Right wrist XR; PA; girl, 11.9 yo —
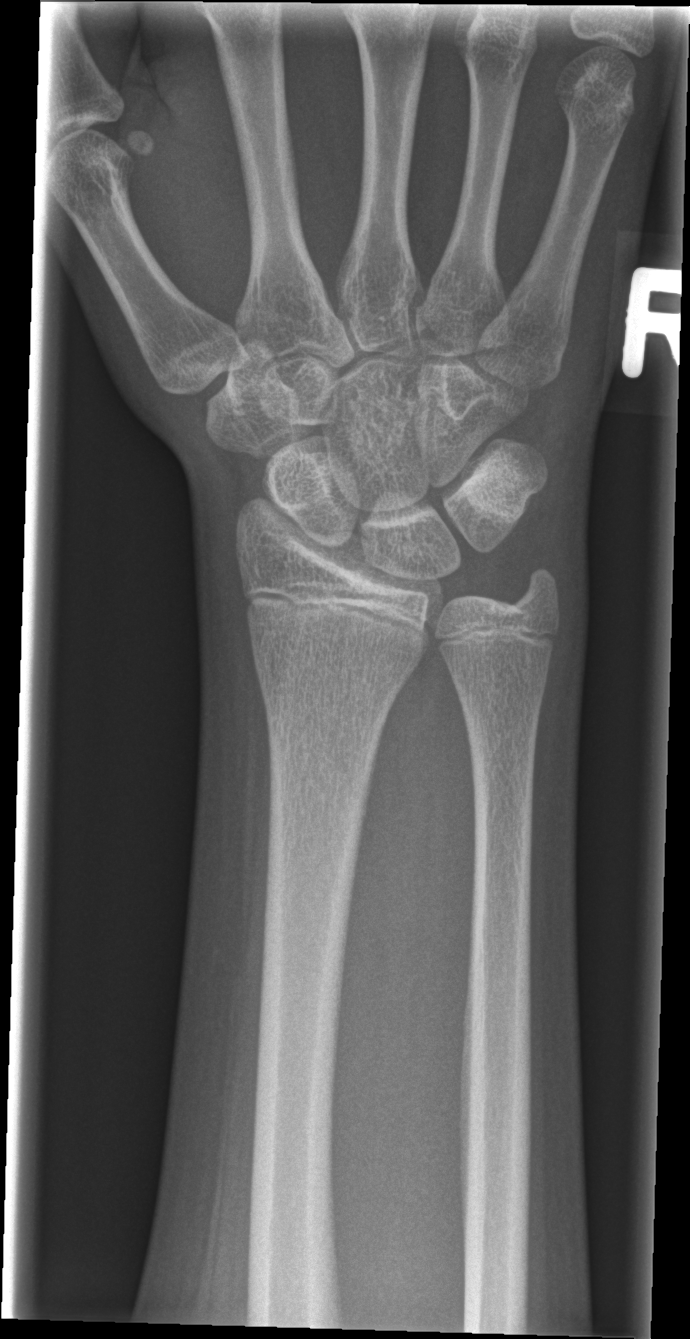 {
  "fracture": "none labeled"
}